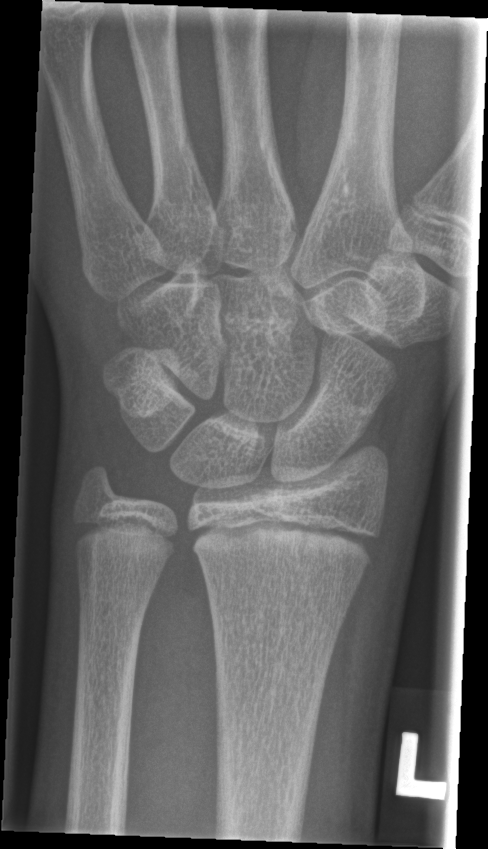 Left wrist plain film, PA view, detector: Siemens, image size 488x849:
No Fx annotated.